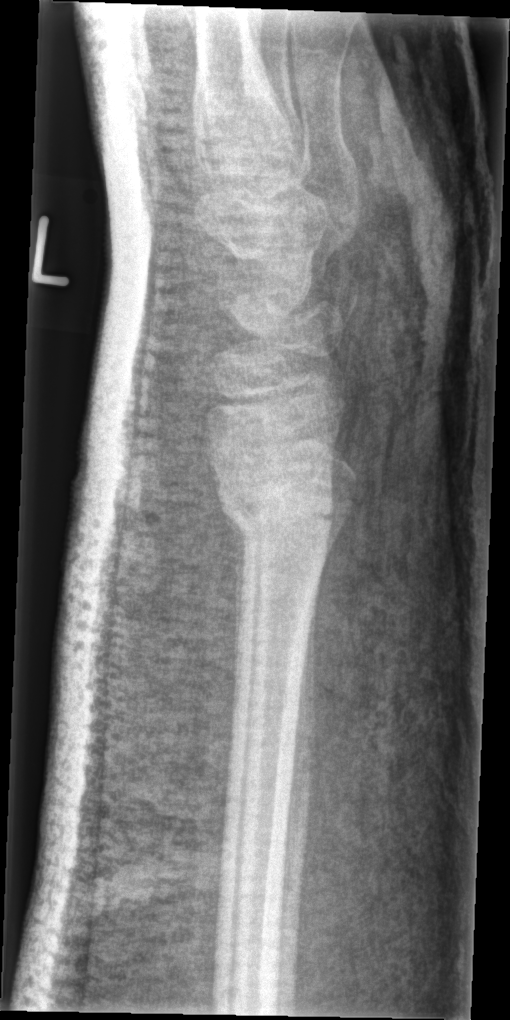
Lateral view | Lt wrist X-ray | imaged through cast | image width 73.4 mm:
AO classification = 23r-M/3.1
fracture = [x1=210, y1=459, x2=339, y2=555]